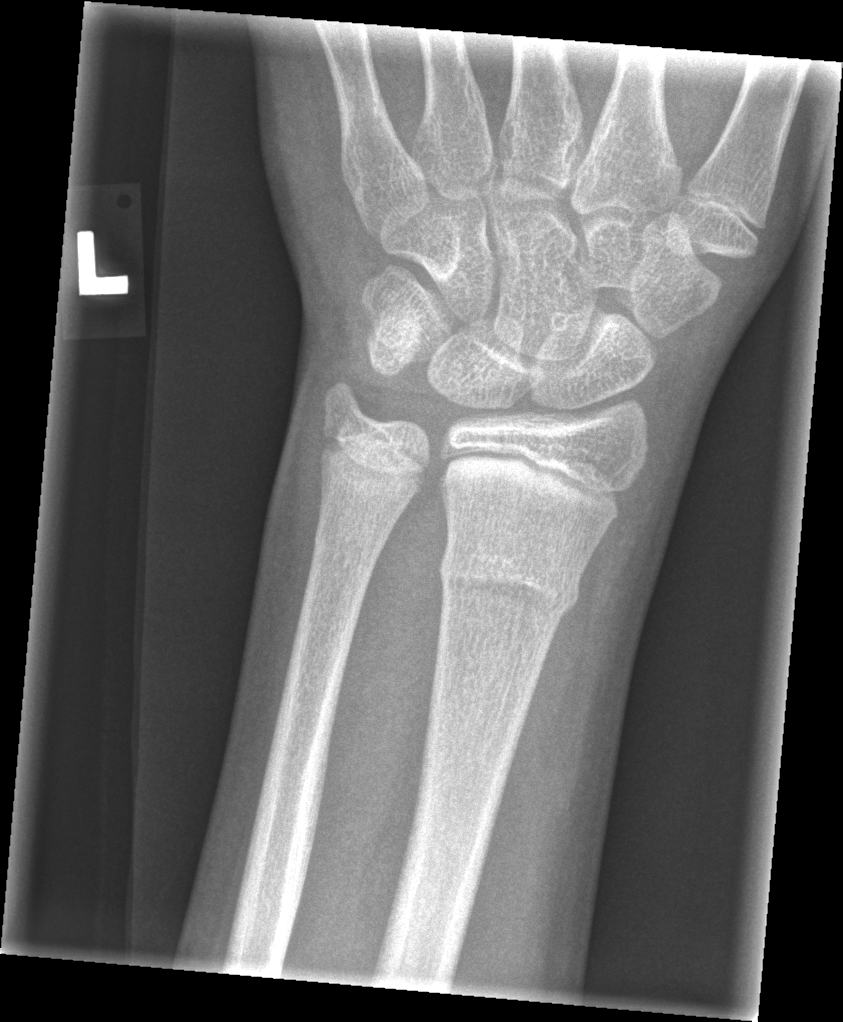 Frontal; left wrist pediatric wrist radiograph —
(pixel coordinates, top-left origin, xyxy)
Q: Is there a fracture?
A: Fx identified at [x1=435, y1=538, x2=584, y2=627], [x1=307, y1=520, x2=388, y2=576]
Q: What is the AO/OTA classification?
A: AO/OTA classification: 23-M/2.1